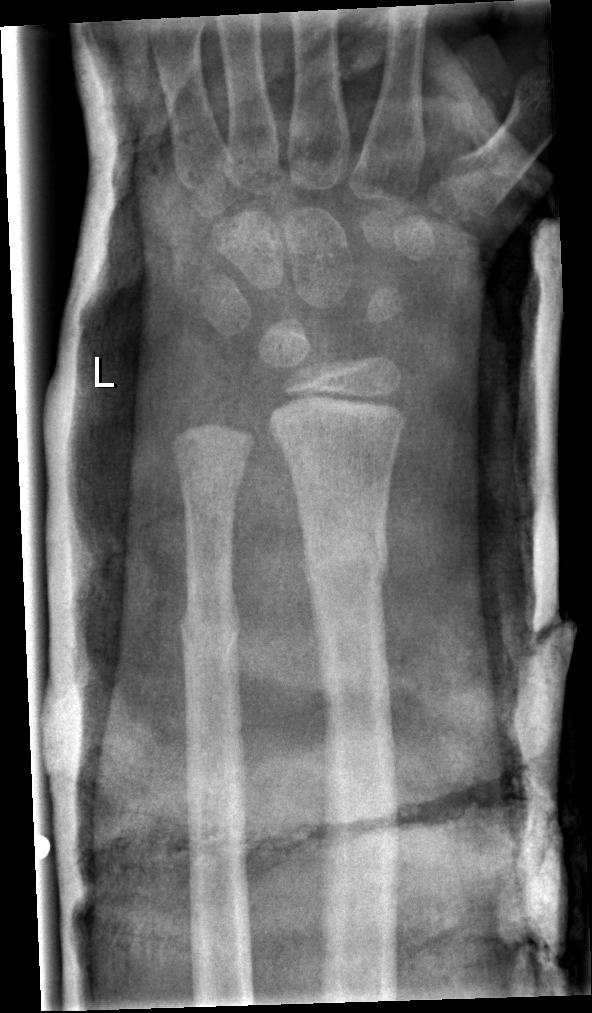
Frontal, left wrist X-ray —
Q: Is there a fracture?
A: Fx — 301 520 391 600
  178 596 243 670
Q: AO code?
A: AO code 23r-M/3.1; 22u-D/2.1